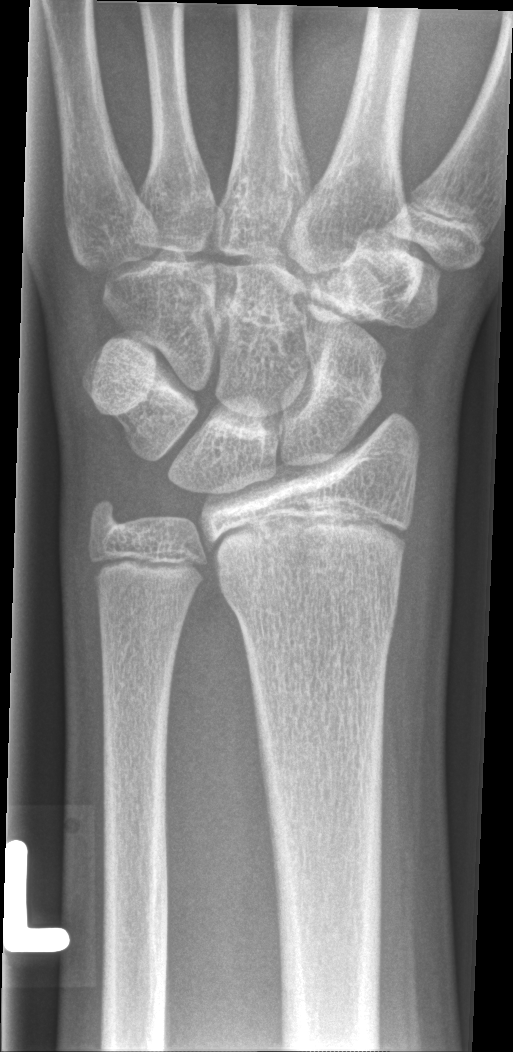

PA/AP view, L wrist plain film, 12.5y F, acquired on Siemens —
FINDINGS — Bone fracture: (left=212, top=560, right=414, bottom=633). AO code 23r-M/2.1.